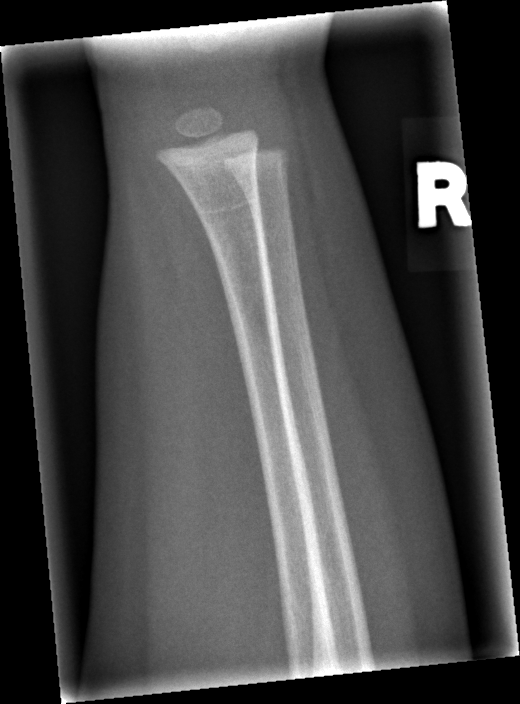 Lateral projection; right wrist radiograph
Findings: No fracture bounding box.